Lateral view · right wrist XR · acquired on Siemens · image width 52.3 mm. 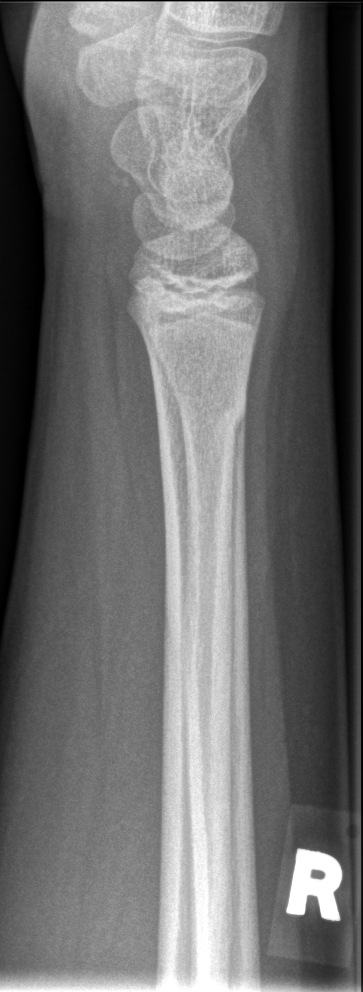

Bounding boxes in image-pixel xyxy.
Fracture identified at 152 384 250 449.